Frontal · Rt pediatric wrist radiograph · female, 15.4 yo:
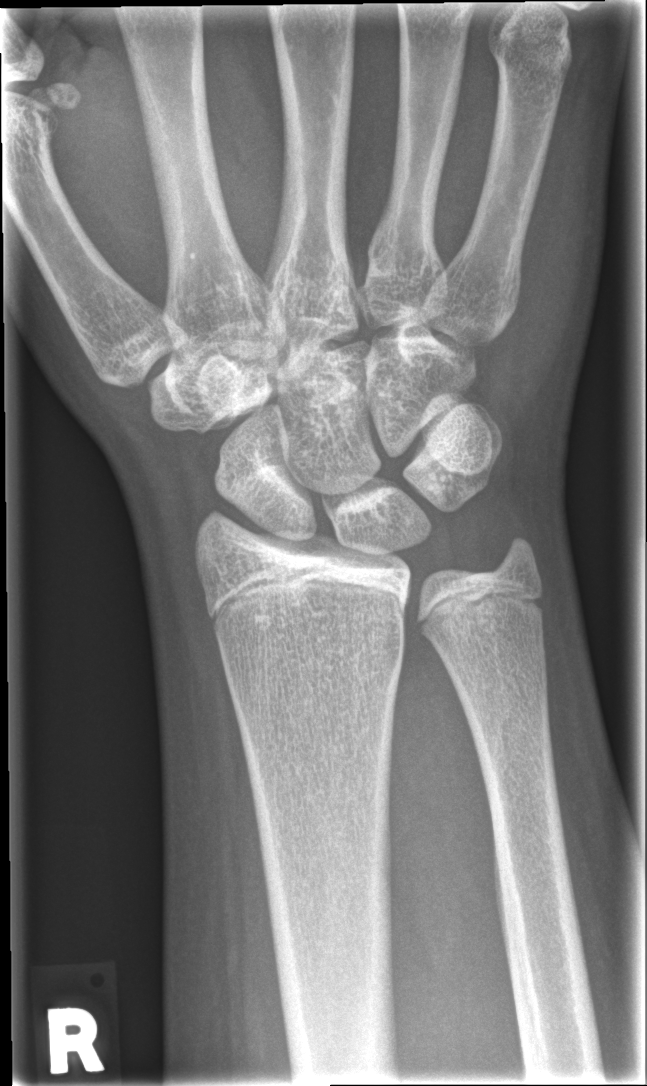
FINDINGS — No fracture annotation.